Lateral projection; left wrist radiograph; initial study —
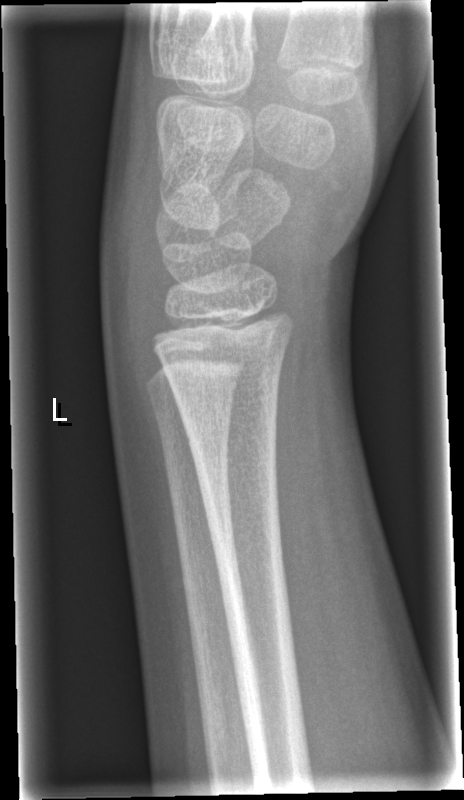 Bone fracture: none labeled